Lateral projection | Lt wrist X-ray | age 1.7 y, boy | initial study. 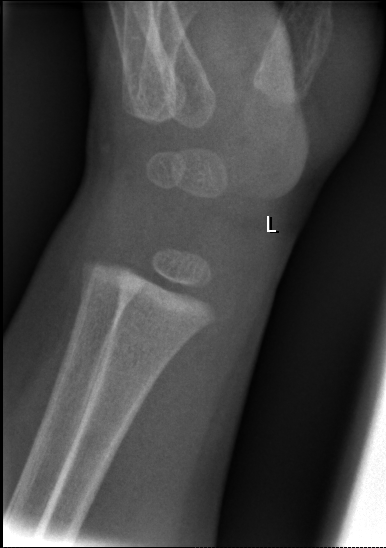
FINDINGS: No fracture annotation.